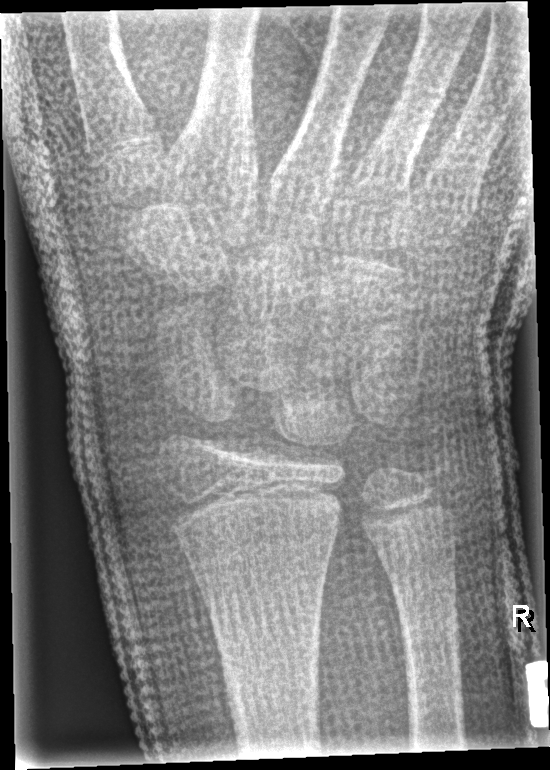

AP, right wrist X-ray, 10.6y M, 550 by 770 pixels:
• Fracture: none labeled.